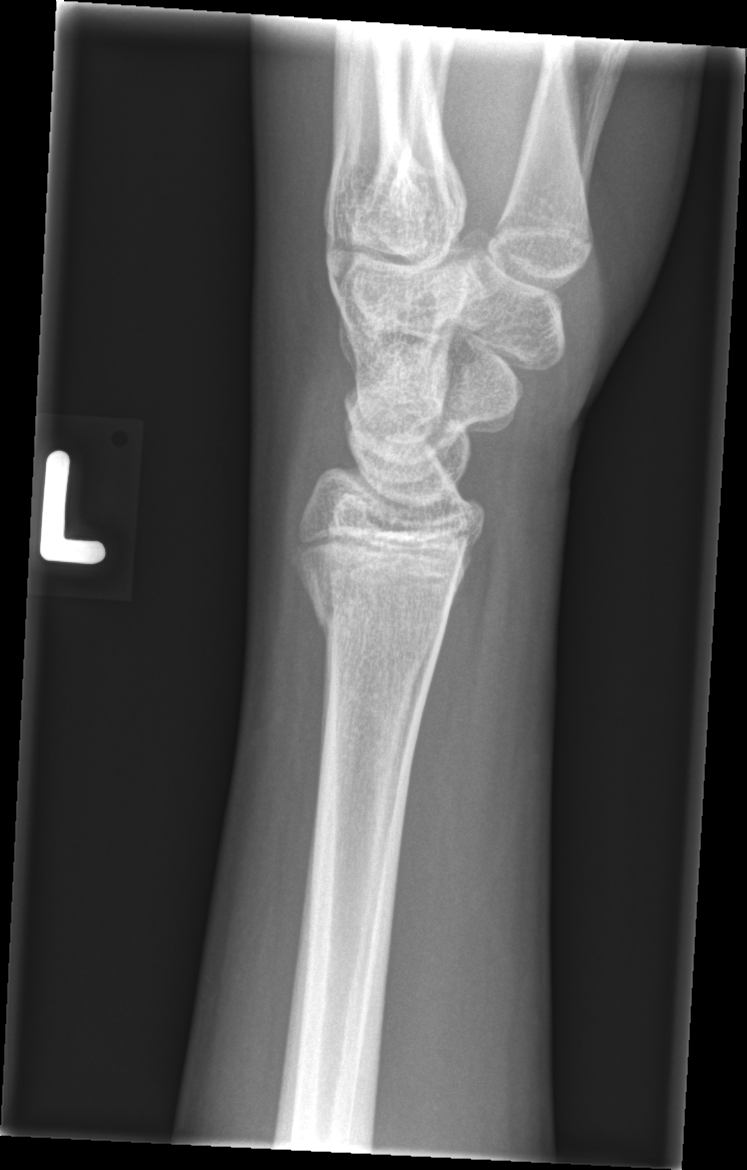 Left wrist X-ray | lat projection.
- AO code 23r-M/2.1.
- Bone fracture: (left=299, top=564, right=460, bottom=654).